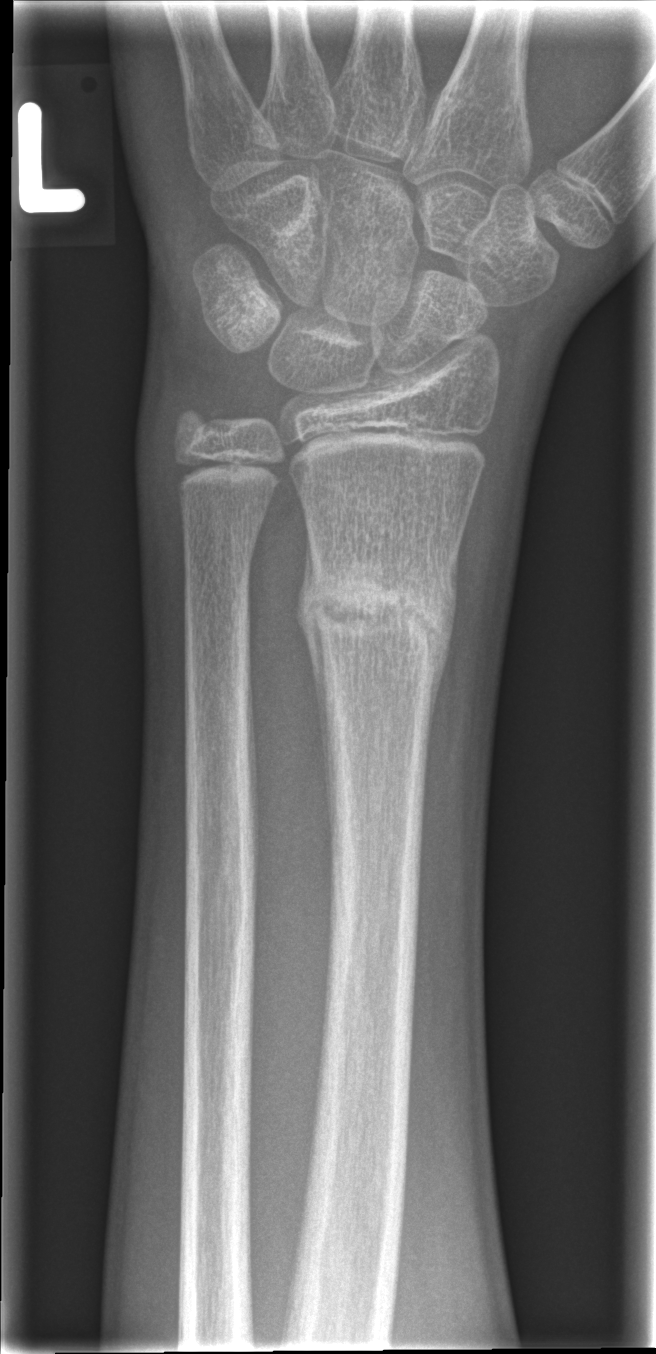 L wrist X-ray, frontal view, follow-up, 94.5 mm image width —
- Fracture classified AO/OTA 23r-M/3.1; 23u-E/7.
- Two Fx at <290,555>-<458,666>; <166,388>-<235,448>.
- Osteopenic.
- Two periosteal thickening at <295,531>-<332,817> <428,549>-<458,750>.